Lateral · left wrist radiograph:
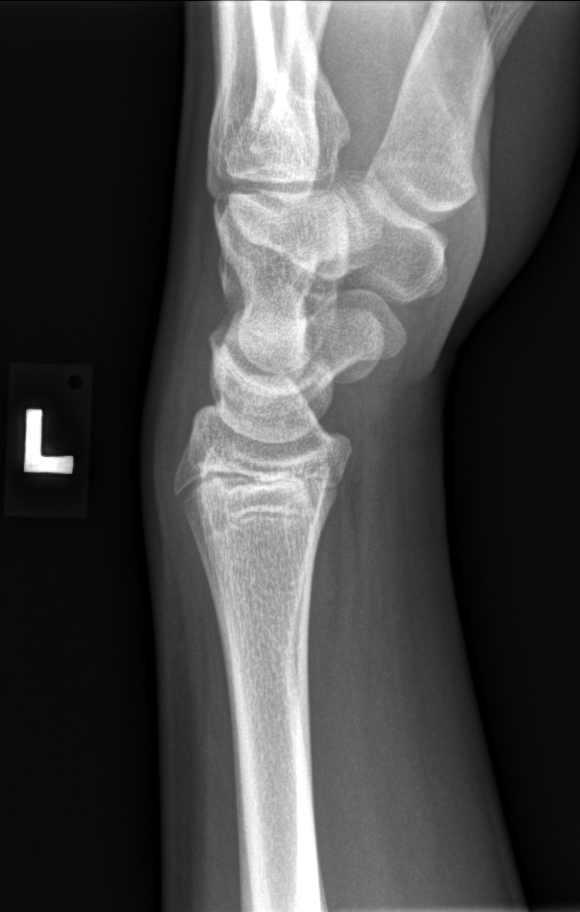

* No fracture bounding box.